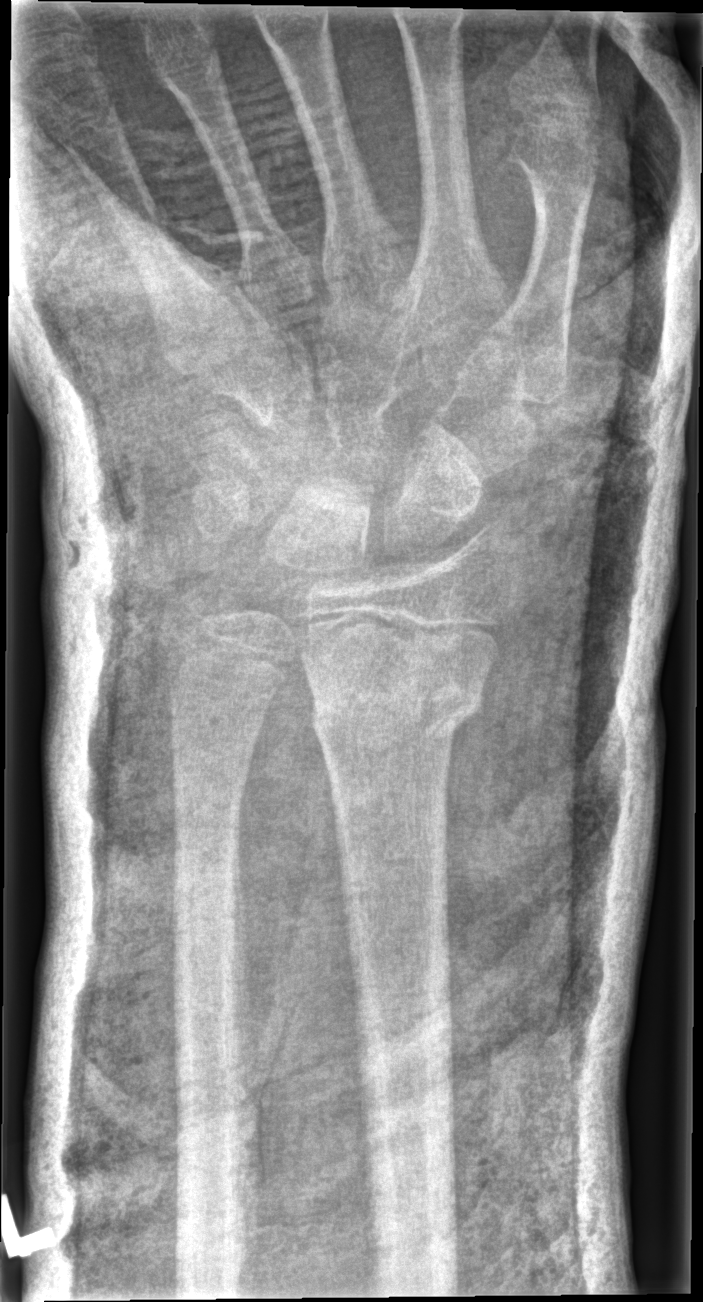

Left wrist radiograph | posteroanterior view | 14.8y M | cast present | acquired on Siemens —
Findings: (pixel coordinates, top-left origin, xyxy) Bone fracture identified at [305, 663, 494, 745]. AO code 23r-M/3.1; 23u-M/2.1.